L wrist radiograph | lat projection | presentation radiograph.

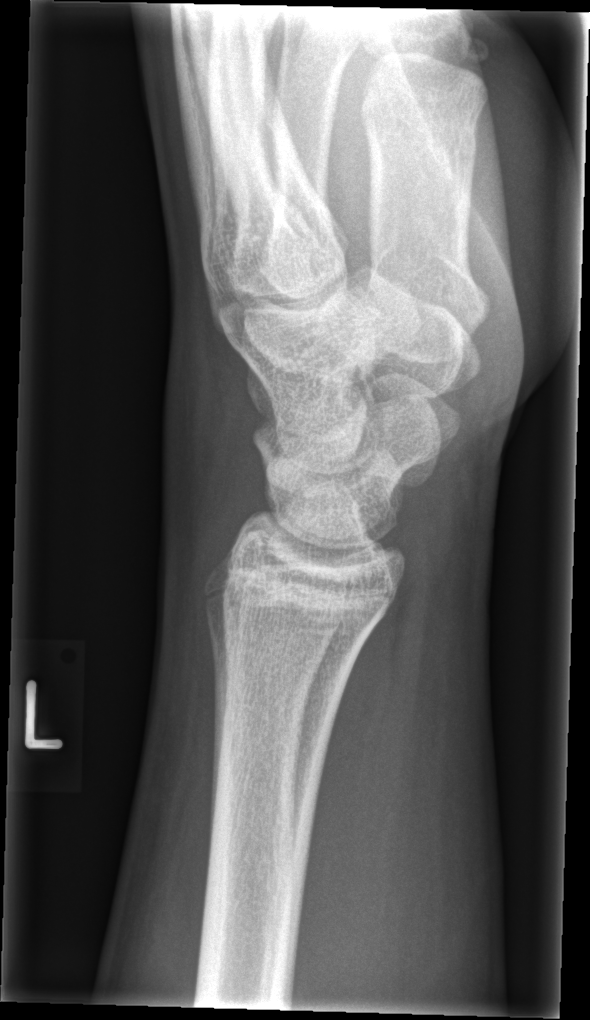

FINDINGS: No fracture annotation. Soft-tissue finding: bbox(151, 316, 260, 573).